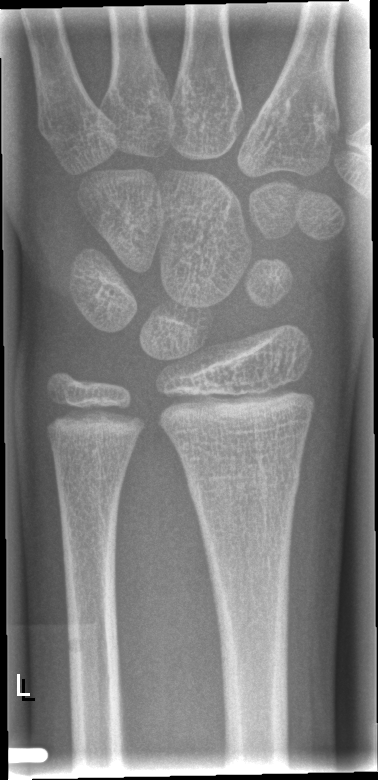
PA view · left wrist XR · 9.8-year-old boy · index exam.
{"fracture": "1 @ (left=184, top=459, right=302, bottom=511)", "ao": "23r-M/2.1"}